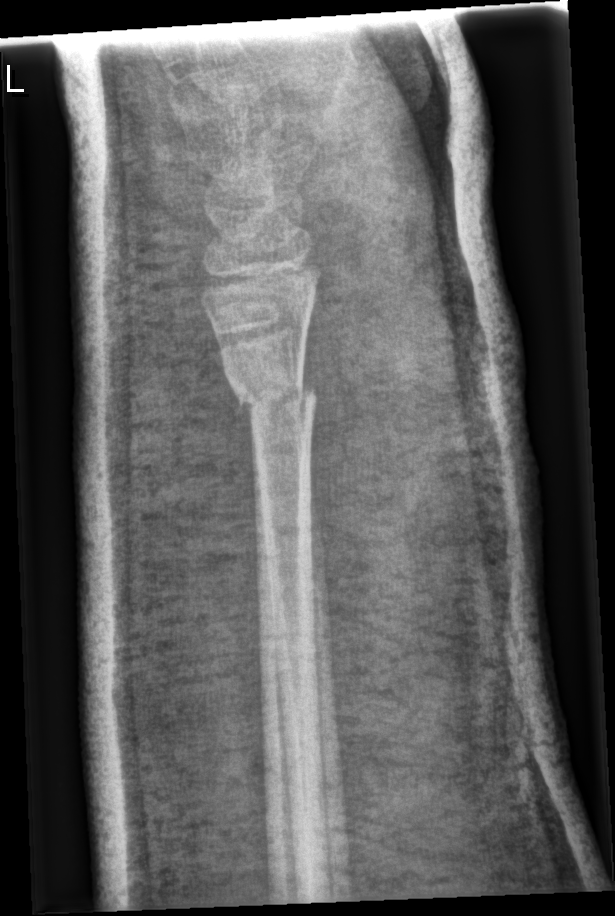

Lt plain radiograph of the wrist; lat projection; 11.6y M; cast present:
FINDINGS — One fracture at 220,354,322,437. AO/OTA classification: 23-M/3.1.